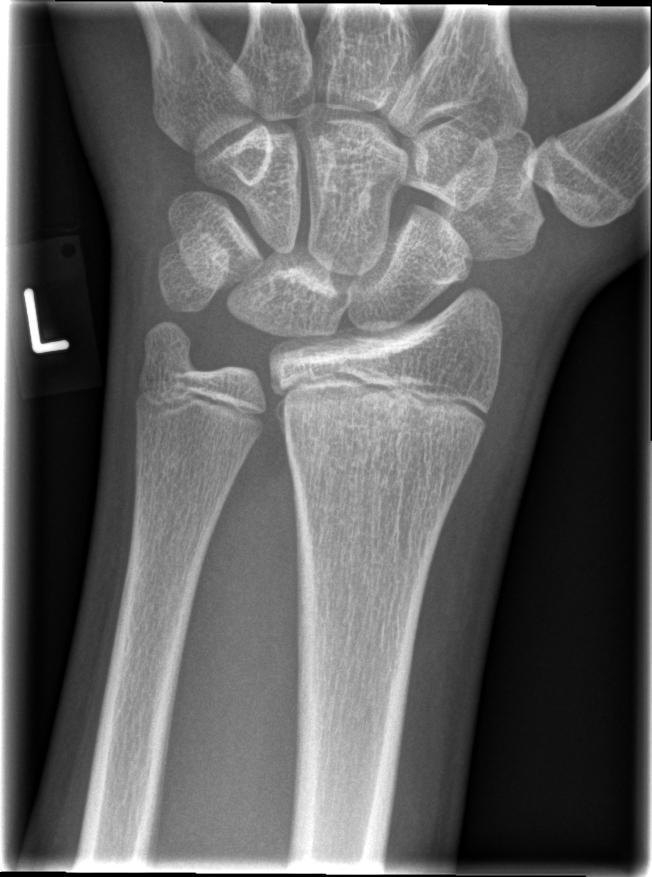

L wrist XR · frontal projection · boy, 15.1 yo:
Fracture present but not clearly seen in this view.
AO/OTA classification: 23r-M/2.1.